PA/AP projection · left pediatric wrist radiograph · index exam —

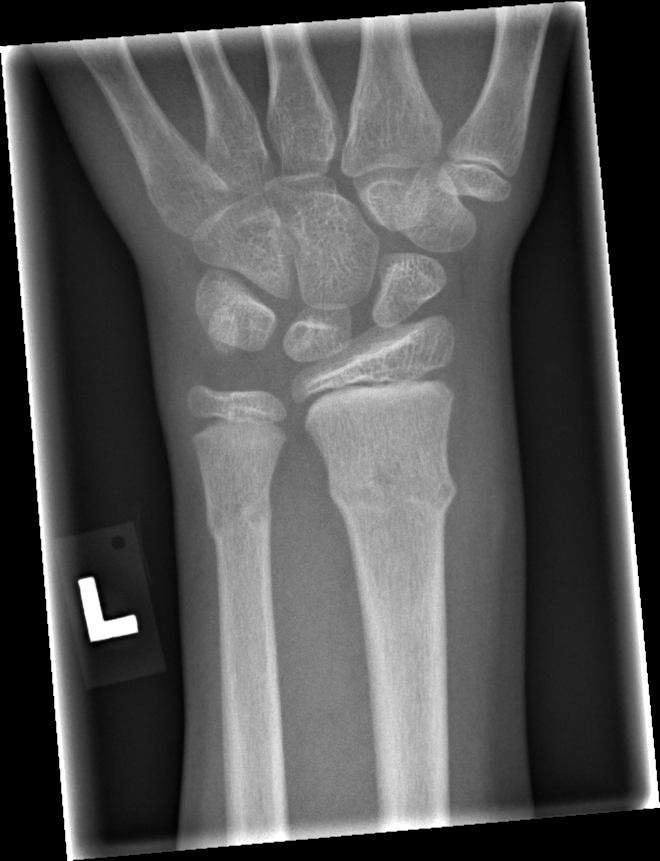

soft tissue abnormality: 1 @ [436, 367, 527, 680]
fracture: [323, 448, 460, 523] [202, 490, 275, 547]